R pediatric wrist radiograph; posteroanterior projection:

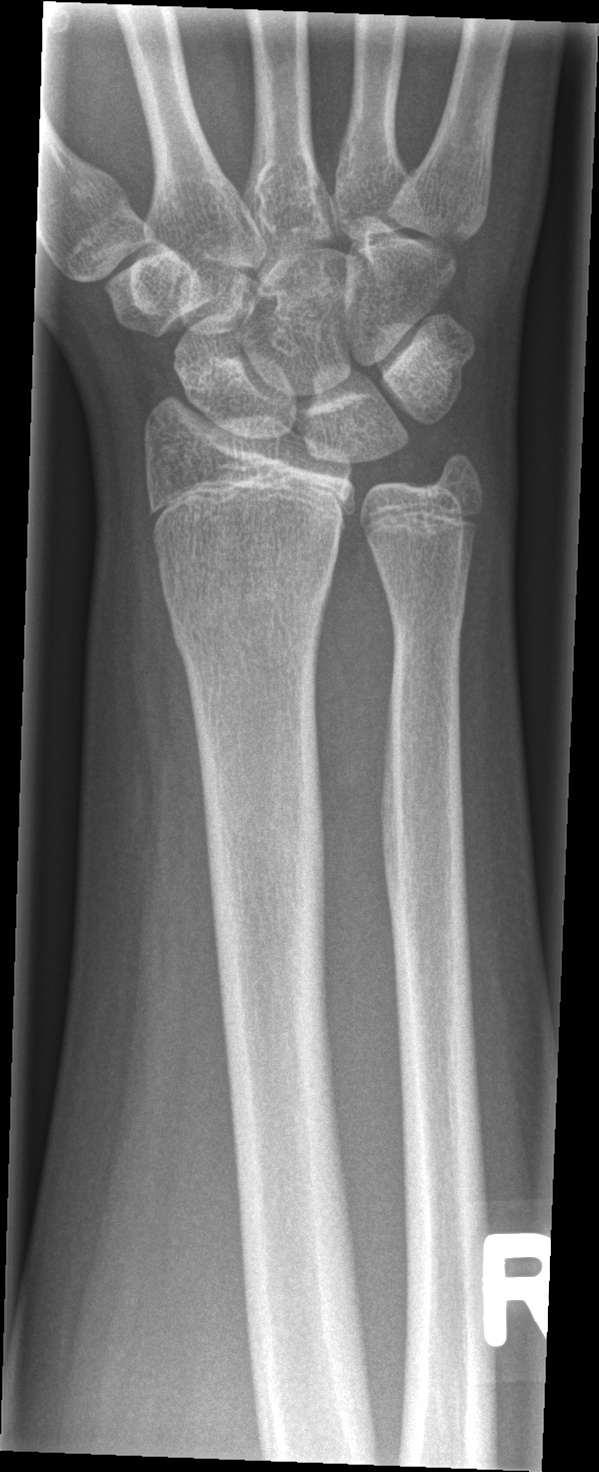
fracture = 1 @ (left=165, top=565, right=335, bottom=659)
AO classification = 23r-M/2.1